Lat projection, left wrist XR, 10.4-year-old boy, follow-up, 66.2 mm image width:

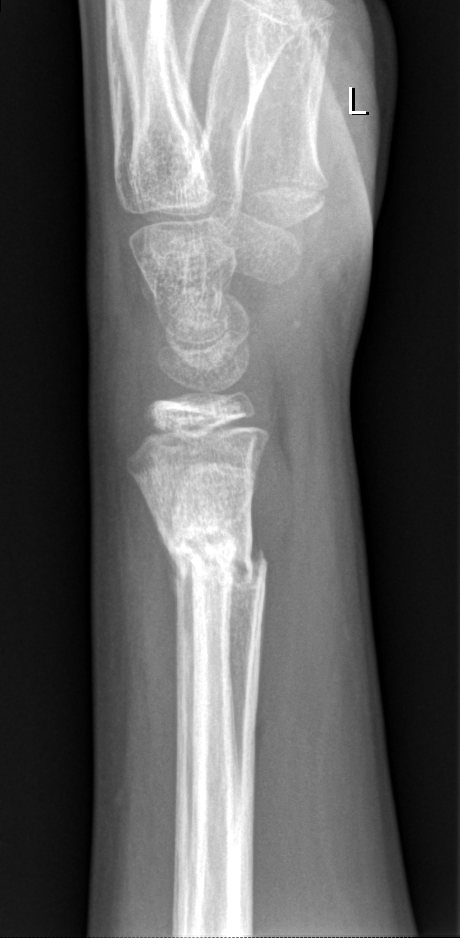

{
  "_coords": "boxes as x1,y1,x2,y2 (top-left / bottom-right, pixel units)",
  "fracture": "1 @ bbox(162, 522, 269, 592)",
  "ao": "23-M/3.1"
}